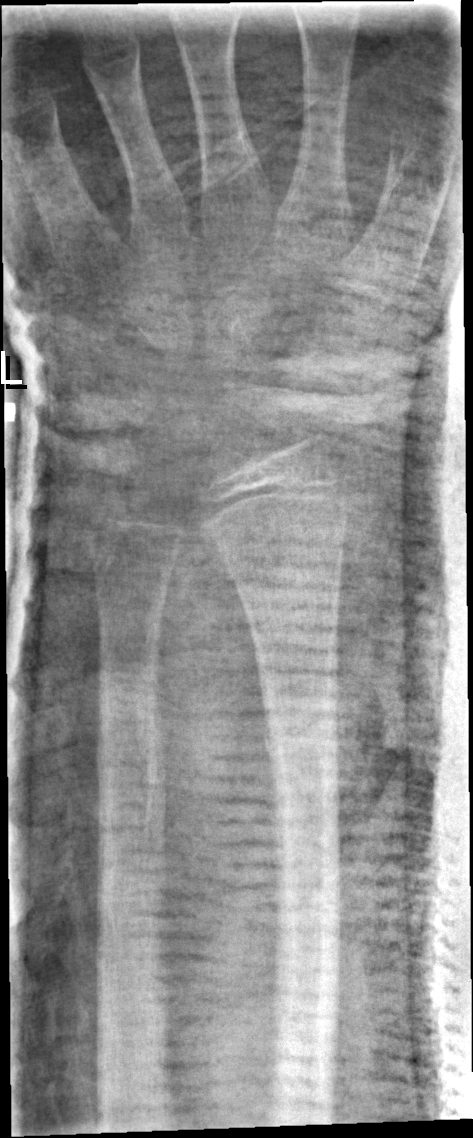

PA/AP projection, Lt wrist radiograph, pediatric patient (male, age 7.9) —
Fracture: 1 @ <254,681>-<348,773>